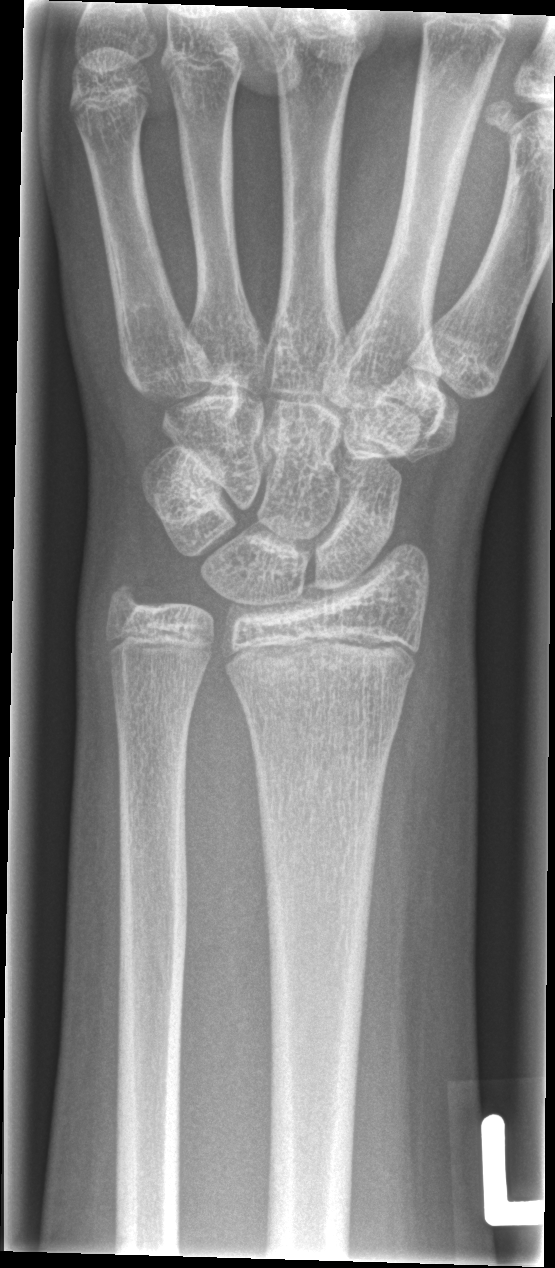
AP; left wrist plain radiograph of the wrist; index exam.
bone fracture = 2 @ (left=221, top=634, right=419, bottom=692); (left=96, top=571, right=151, bottom=623)